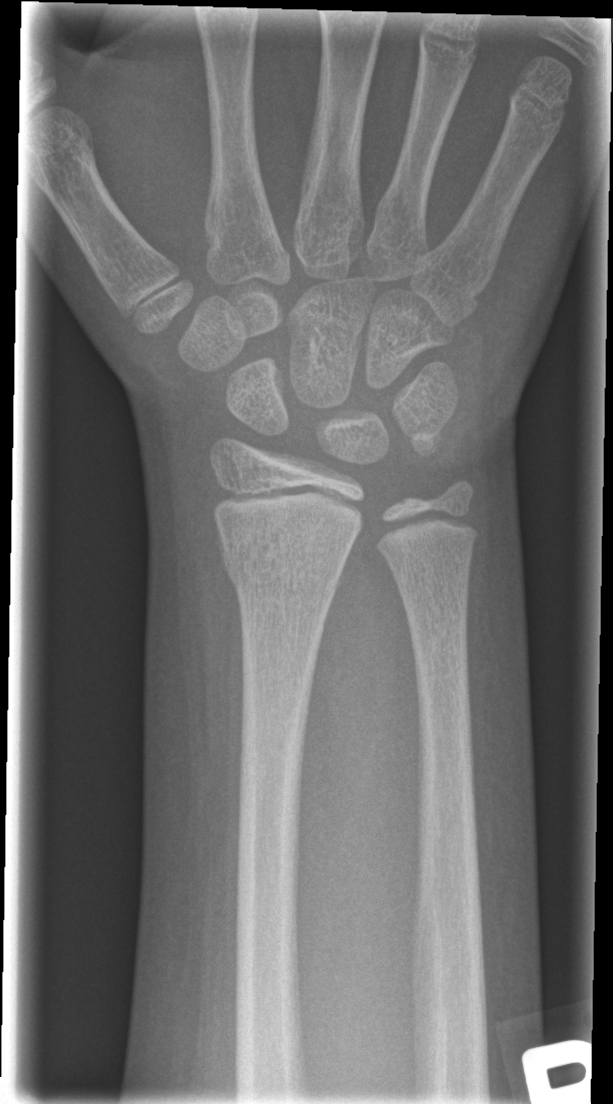 Right plain radiograph of the wrist; PA/AP view; detector: Siemens; image width 88.3 mm; image size 613x1104.
FINDINGS: (coordinates are [x1, y1, x2, y2] in image pixels) Fx — <220,546>-<348,601>.